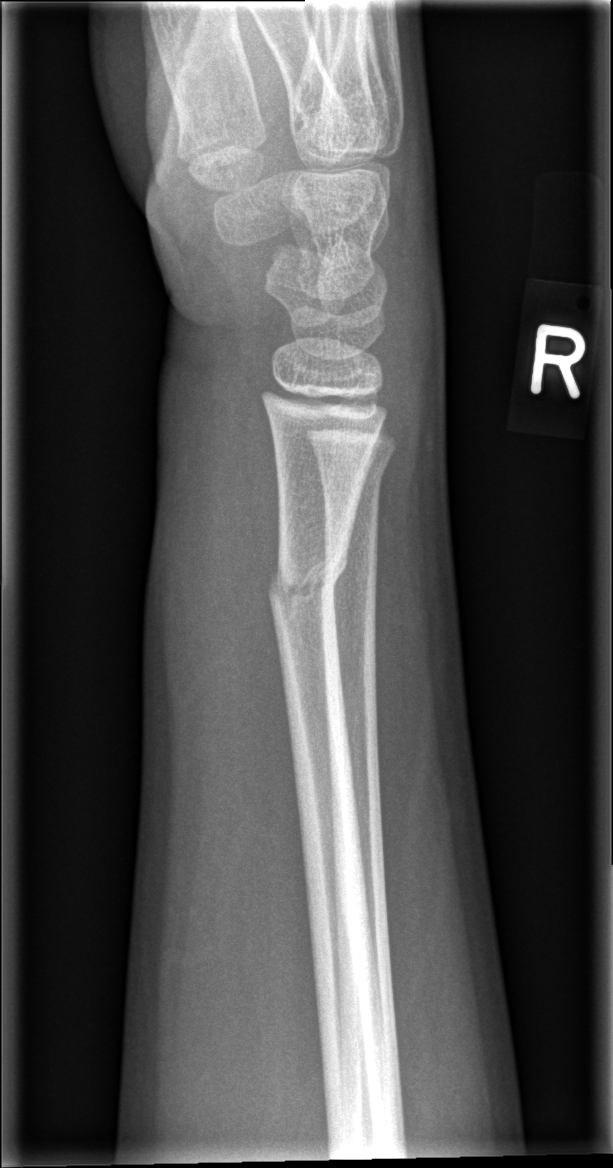
Right pediatric wrist radiograph; lat; initial study
Findings: (coordinates are [x1, y1, x2, y2] in image pixels) Fx: <264,549>-<351,630>, <315,450>-<394,501>. Soft-tissue swelling: <147,342>-<282,883>. Pronator quadratus fat-pad sign: <222,385>-<306,838>.